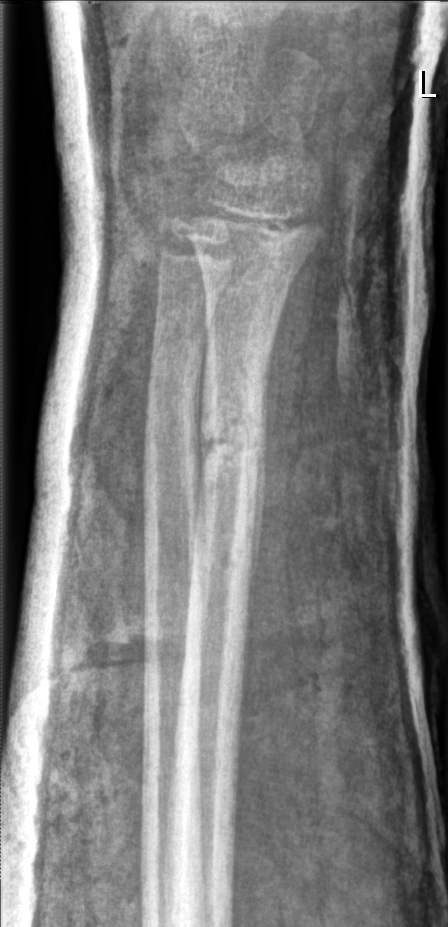
Left wrist X-ray; lat; age 10 y, male:
(boxes as x1,y1,x2,y2 (top-left / bottom-right, pixel units))
AO classification = 23r-M/3.1; 23u-M/2.1
Bone fracture = 1 @ 197,406,268,493